Lat; R wrist XR; Siemens

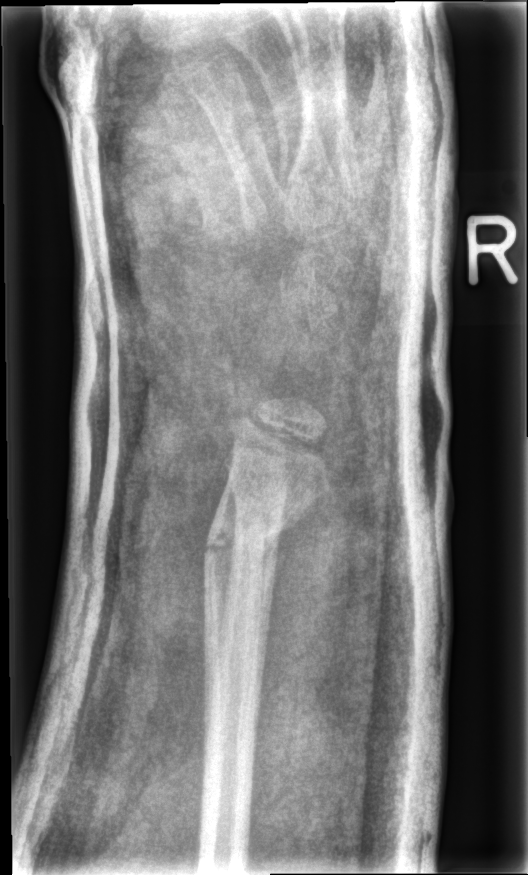

One fracture at 200 489 312 584.